AP view | R pediatric wrist radiograph | 8.7-year-old female | initial study. 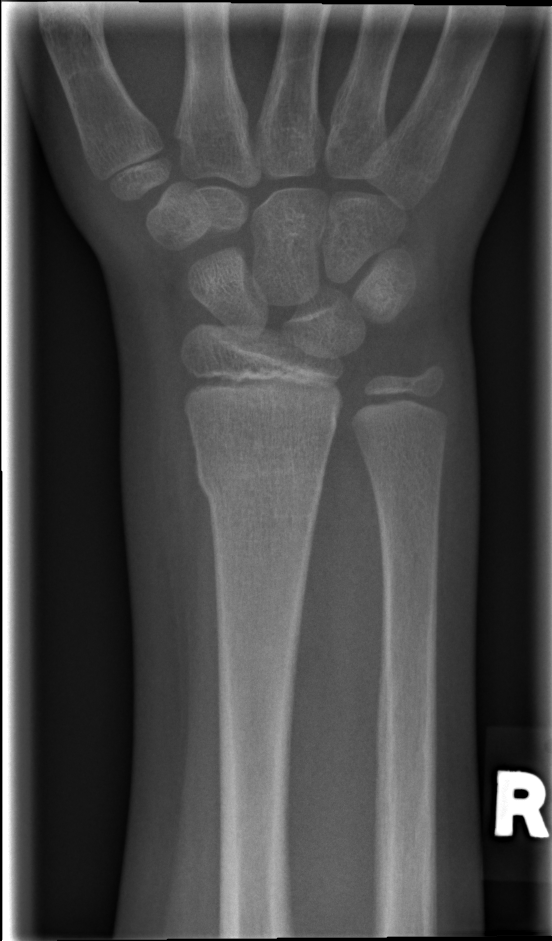 Fx: 1 @ <190,441>-<330,511>
AO/OTA: 23r-M/2.1